Left wrist plain radiograph of the wrist | PA | 667x924 —

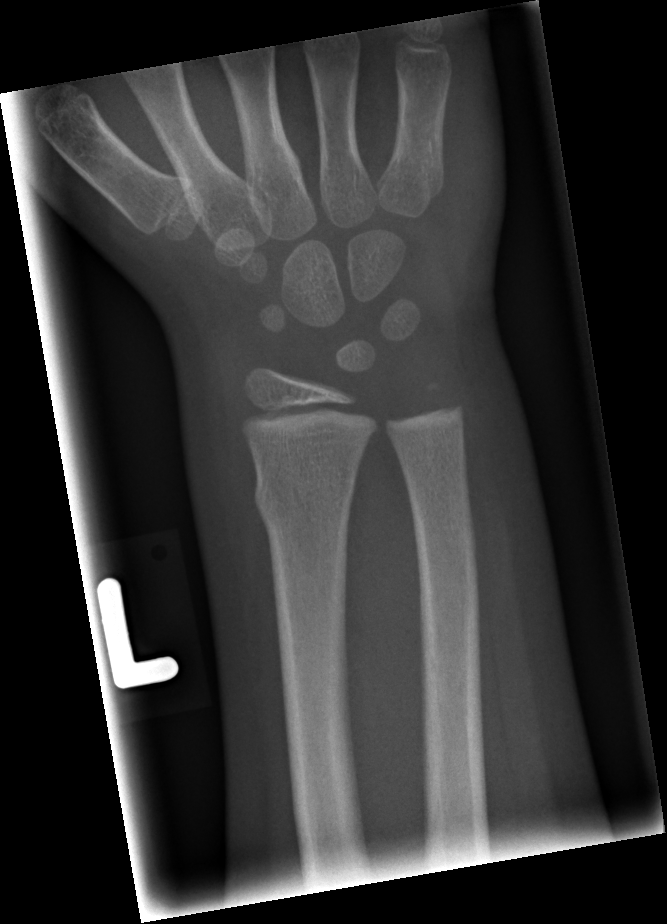
(coordinates are [x1, y1, x2, y2] in image pixels)
bone fracture = 1 @ (253, 463, 359, 528)